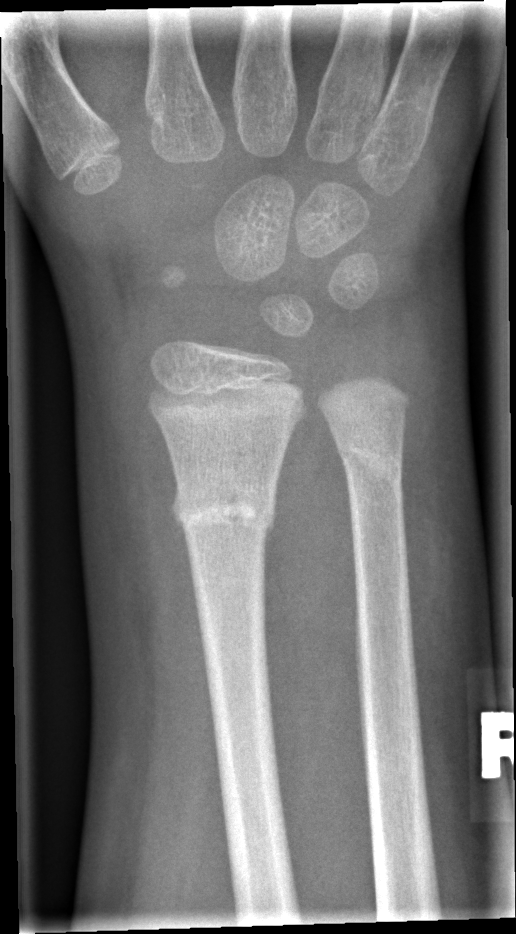
PA · Rt wrist plain film · index exam —
Fx: (left=171, top=474, right=281, bottom=550); (left=331, top=431, right=407, bottom=496)
AO classification: 23-M/3.1